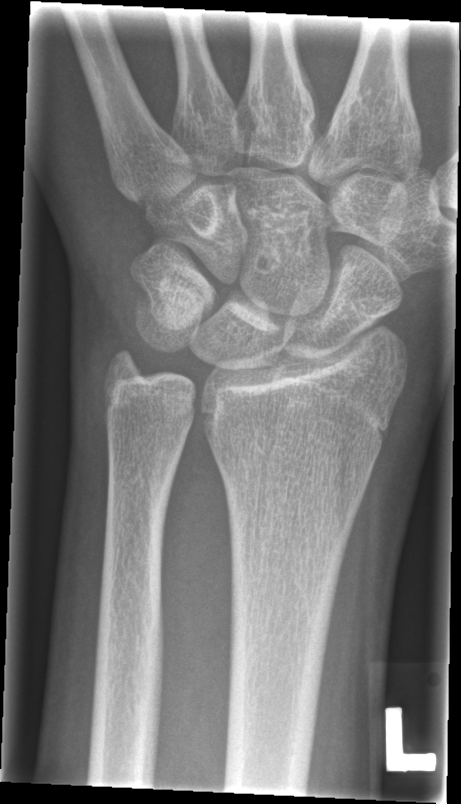
PA/AP projection; L wrist X-ray; age 16.2 y, female; initial study.
Fx: none labeled